Lateral projection, left wrist pediatric wrist radiograph, image size 479x1116 — 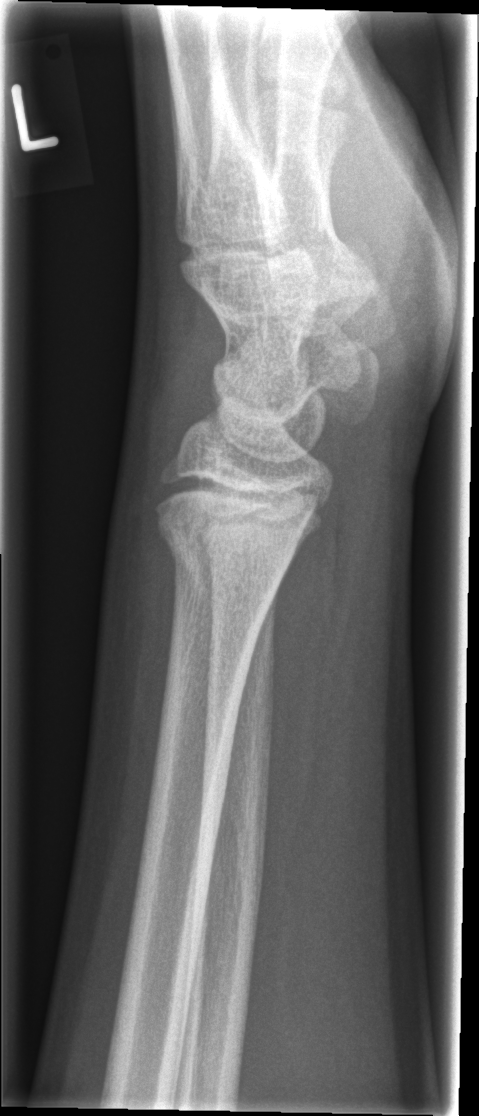

FINDINGS — Bone fracture: [154, 502, 295, 609].